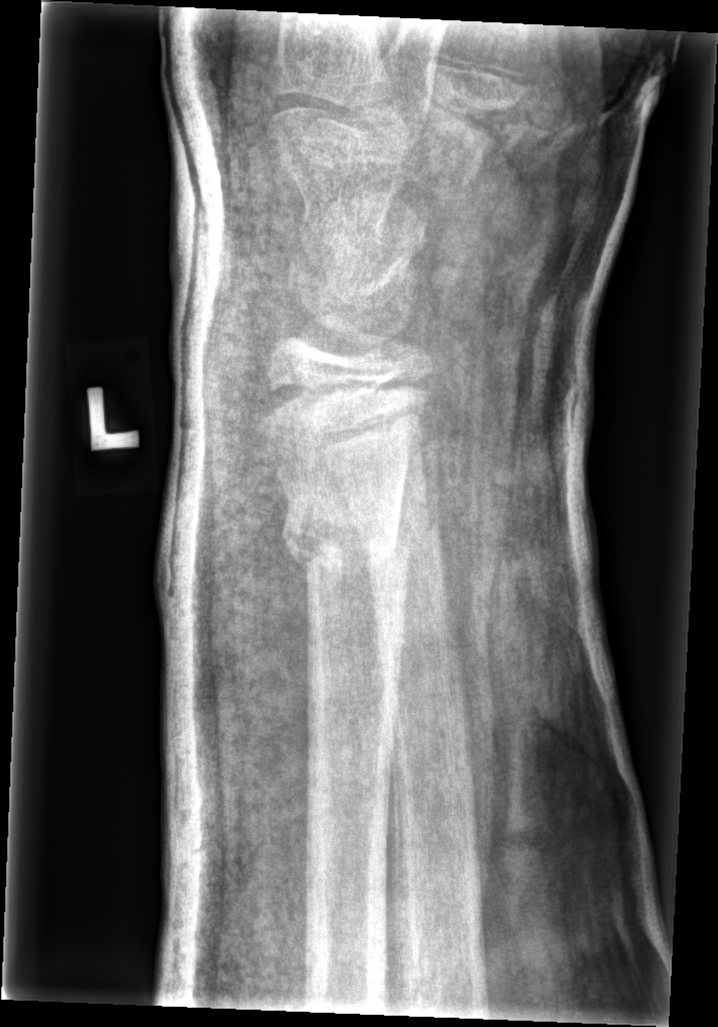

Lt wrist radiograph; lateral view; 12.9y M; cast in situ.
  ao: 23-M/3.1; 23u-E/7
  fracture: 2 @ [x1=275, y1=486, x2=412, y2=585]; [x1=361, y1=488, x2=447, y2=576]